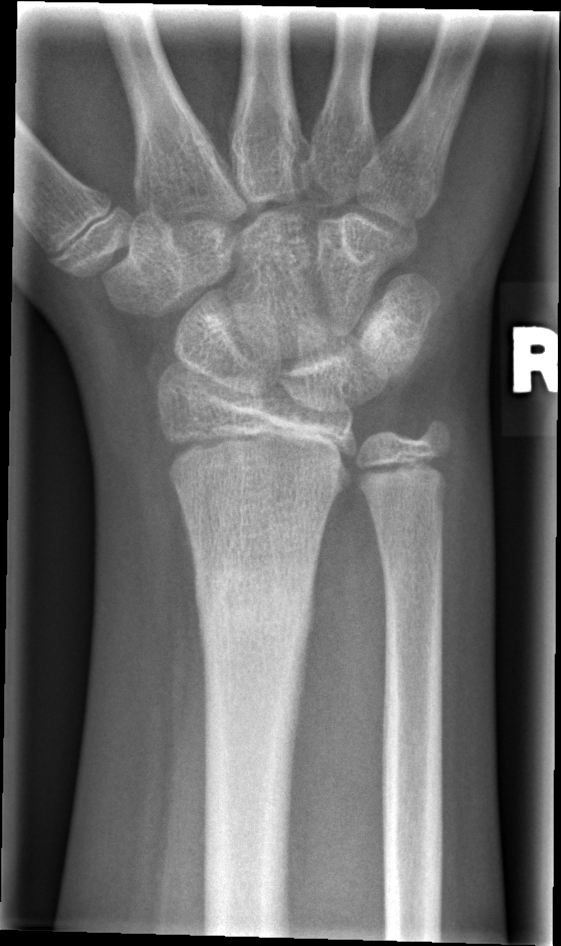
Right wrist X-ray | posteroanterior view:
{
  "fracture": "1 @ (190, 554, 317, 662)",
  "ao": "23r-M/2.1"
}